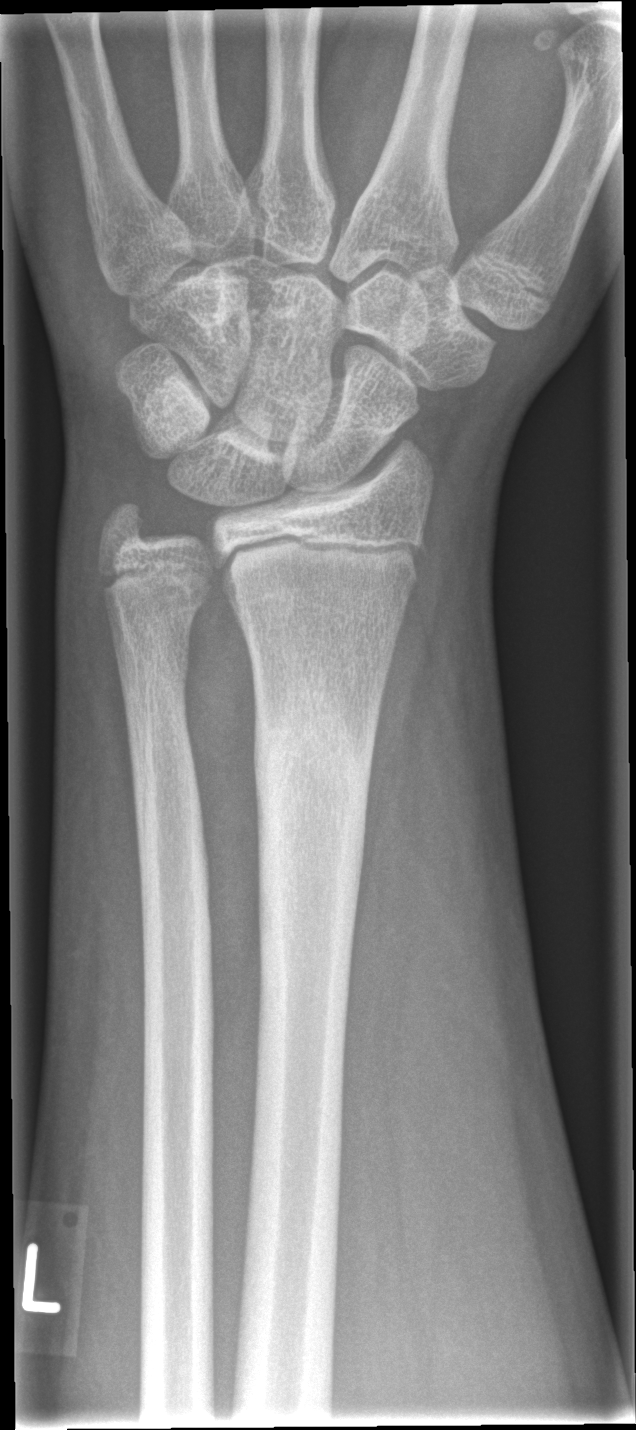 AP, left wrist pediatric wrist radiograph:
• Pixel coordinates, top-left origin, xyxy.
• Bone fractures — [x1=251, y1=690, x2=379, y2=845], [x1=90, y1=555, x2=221, y2=629], [x1=95, y1=490, x2=158, y2=550].